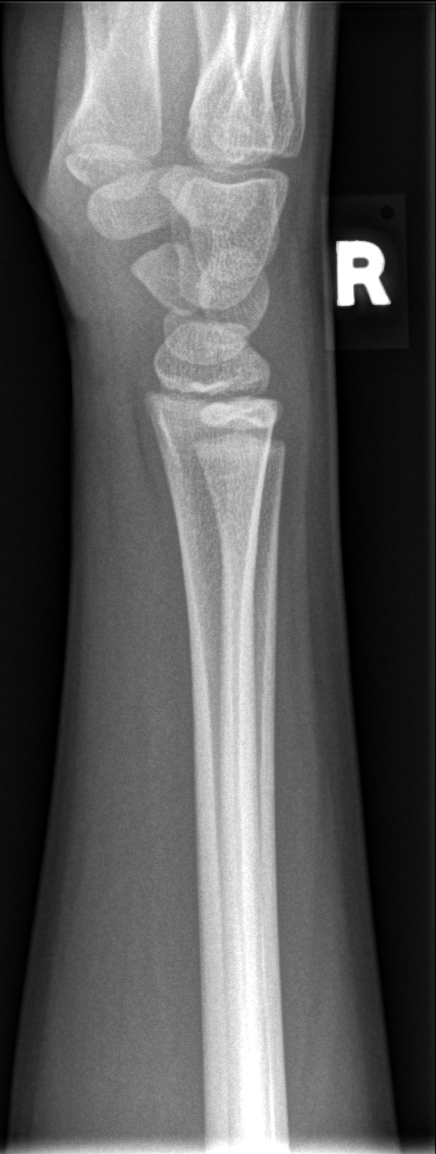
Lateral view, right pediatric wrist radiograph
FINDINGS: No Fx annotated.